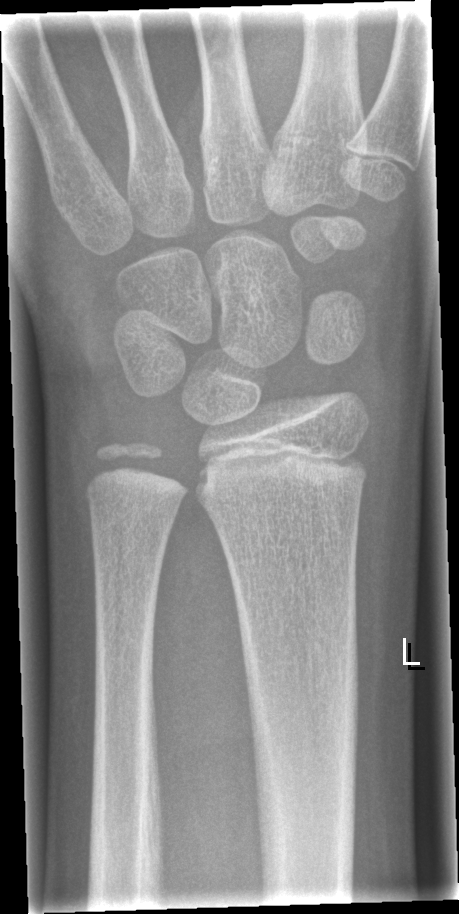 Left wrist X-ray | AP projection | pediatric patient (male, age 10.3) | index exam
No fracture bounding box.